Left wrist XR · posteroanterior projection · 9.9y M · follow-up · 723 x 1162 px. 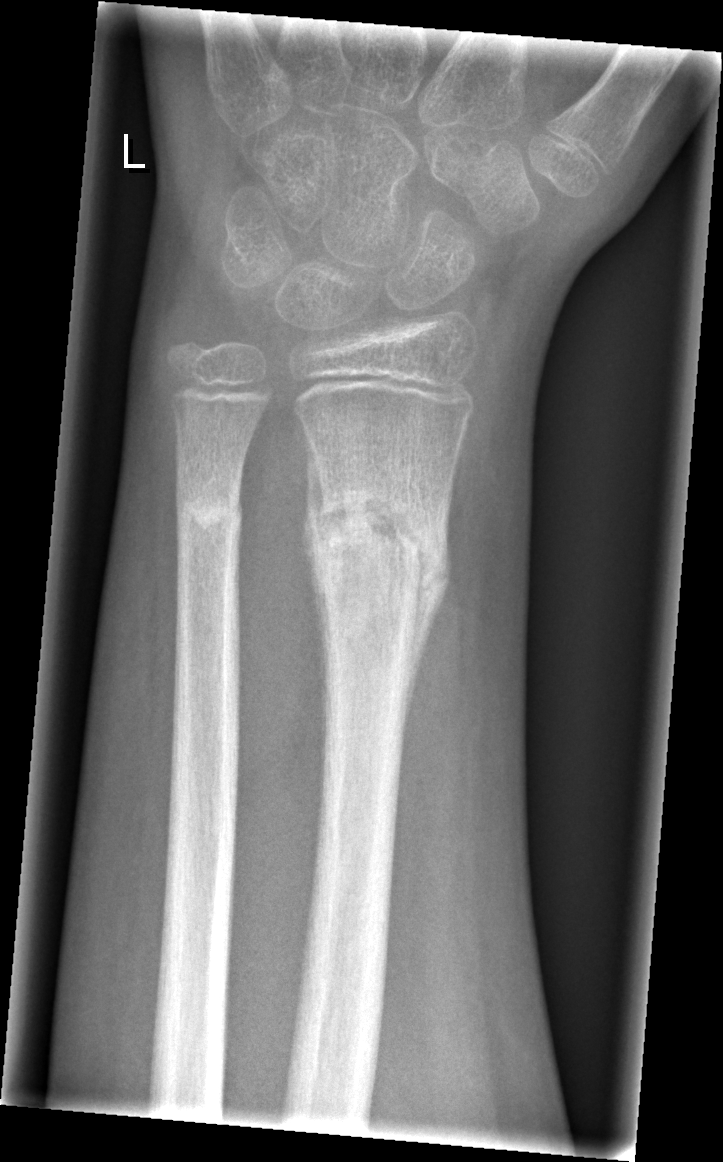 Findings: (pixel coordinates, top-left origin, xyxy) Fx identified at [304, 482, 454, 615]; [173, 483, 246, 552]. Periosteal new bone: [403, 496, 453, 729], [301, 434, 332, 735].